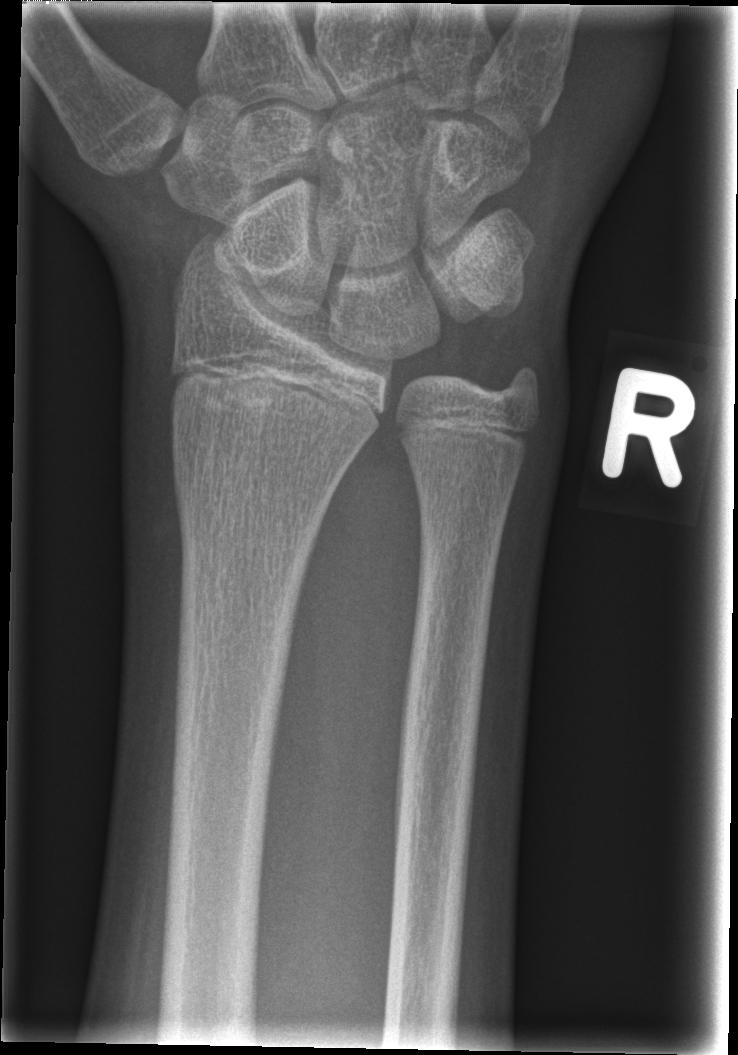
Posteroanterior · Rt wrist radiograph · 15.3y M · presentation radiograph:
Findings: Fracture: none labeled.